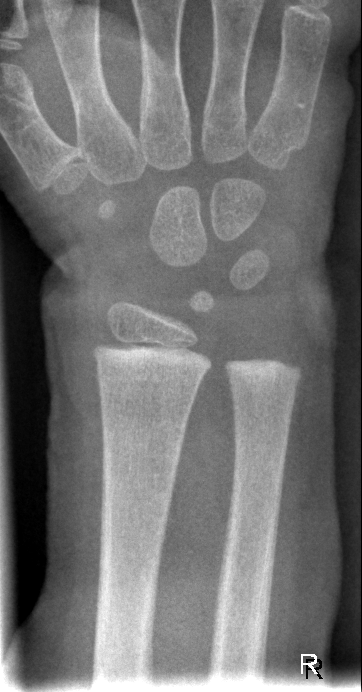

Frontal | Rt wrist X-ray | 2.5y F
Bone fracture = none labeled